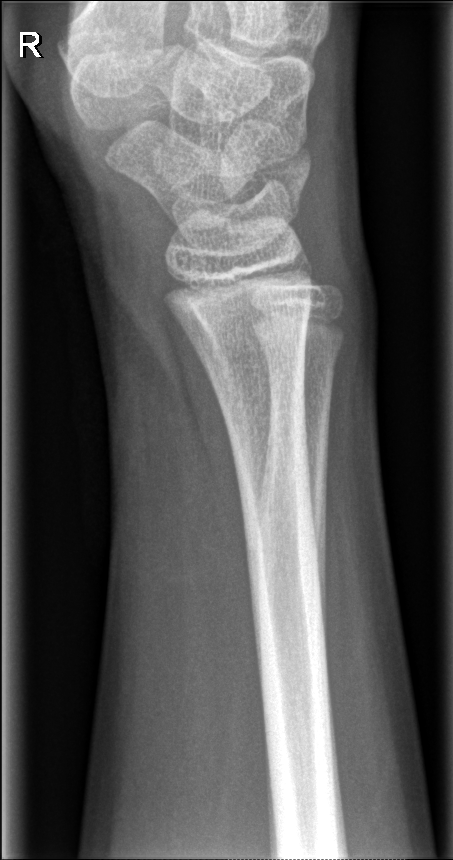
R pediatric wrist radiograph; lat projection; image width 65.2 mm.
Q: Is there a fracture?
A: No fracture annotation